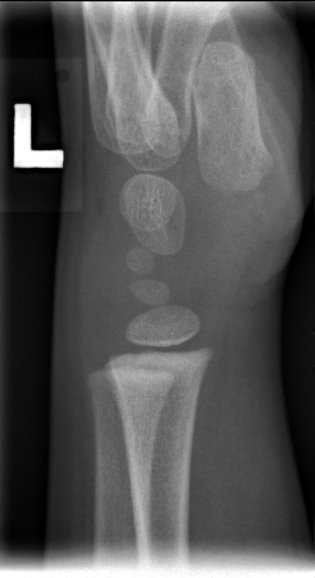 Lat view | Lt wrist radiograph | initial study —
Q: Fracture present?
A: No fracture labeled